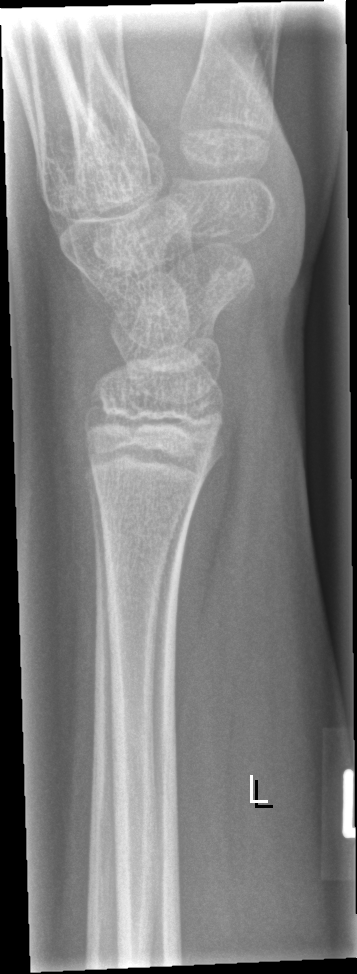
Lat, left wrist plain film, female, 11.1 yo, acquired on Siemens, image 51.4 mm wide.
No Fx annotated.